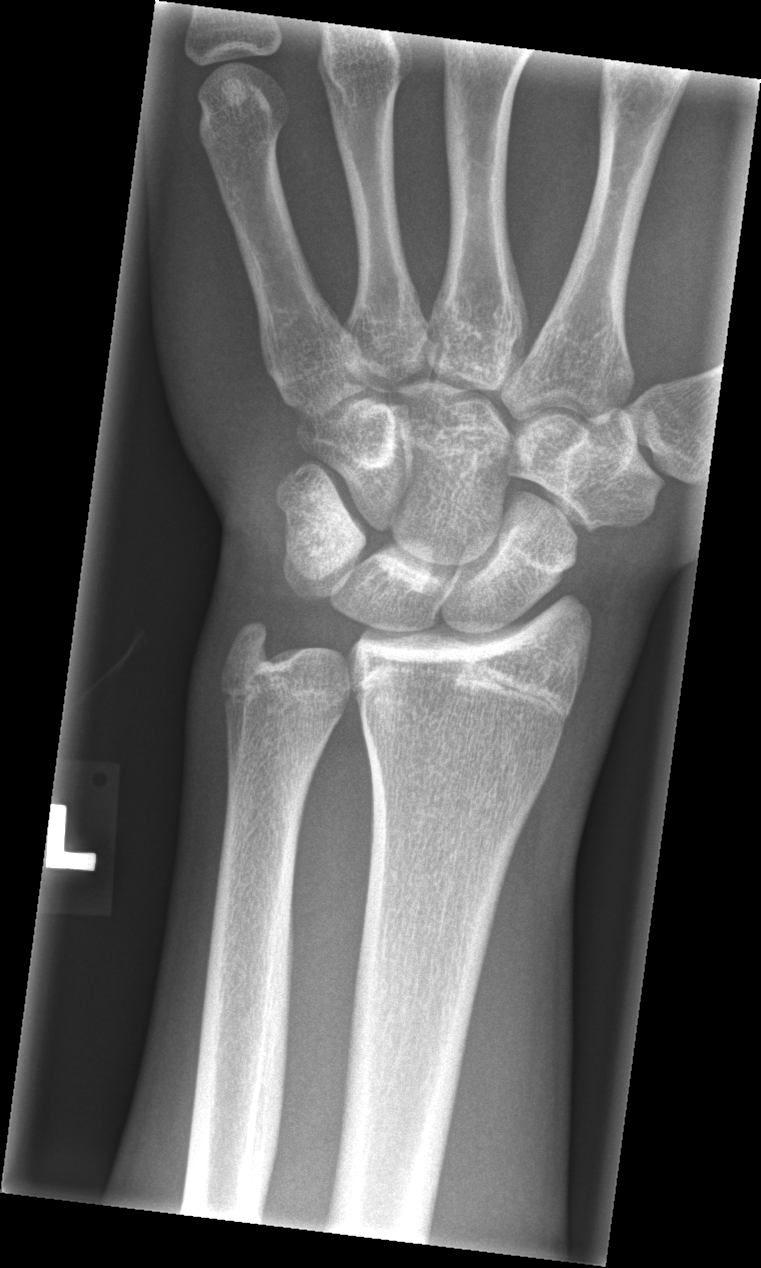 L wrist plain film · posteroanterior:
Bone fracture: none labeled